Lt wrist plain film; frontal view —
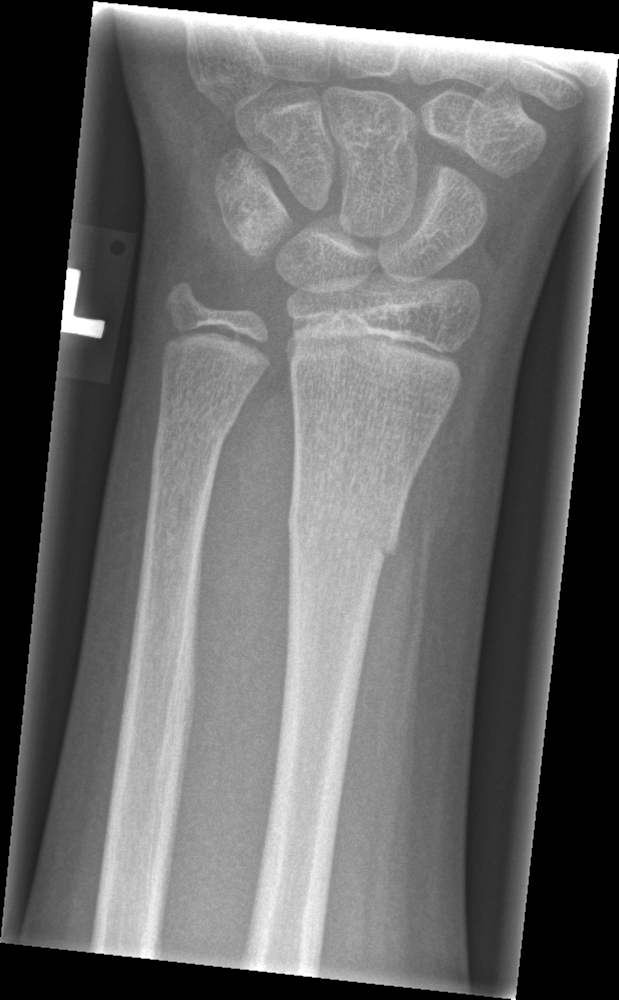
- Pixel coordinates, top-left origin, xyxy.
- Fracture identified at (left=285, top=497, right=401, bottom=569), (left=151, top=401, right=242, bottom=461).